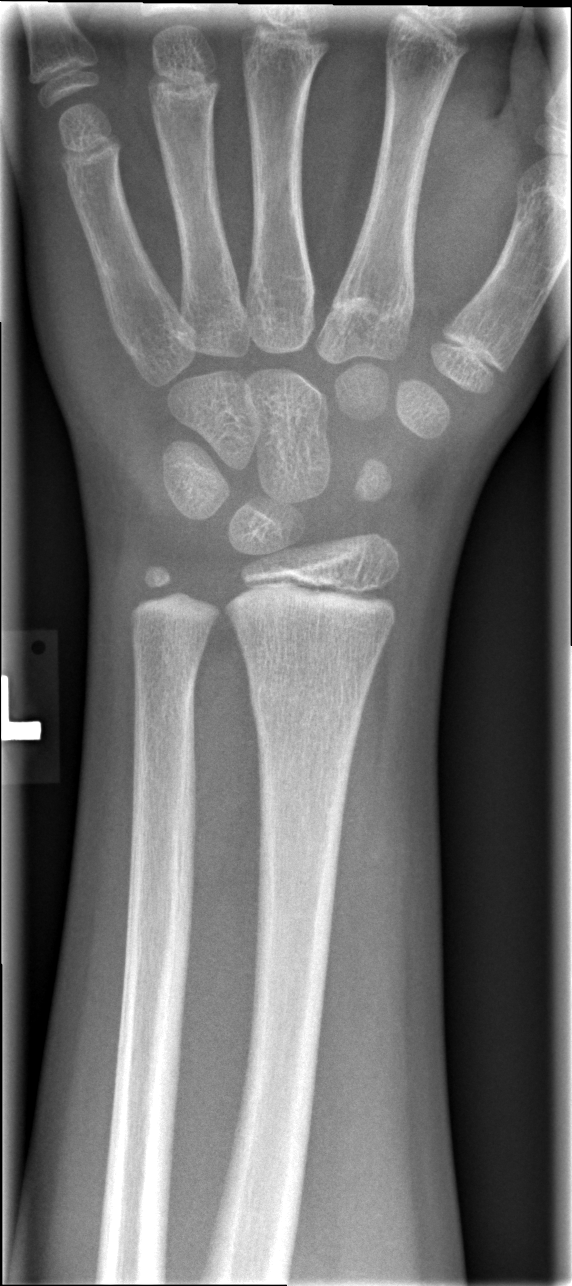 PA view | left wrist radiograph | 9.3-year-old boy | index exam.
Bone fracture identified at (left=246, top=669, right=372, bottom=739).
AO code 23r-M/2.1.